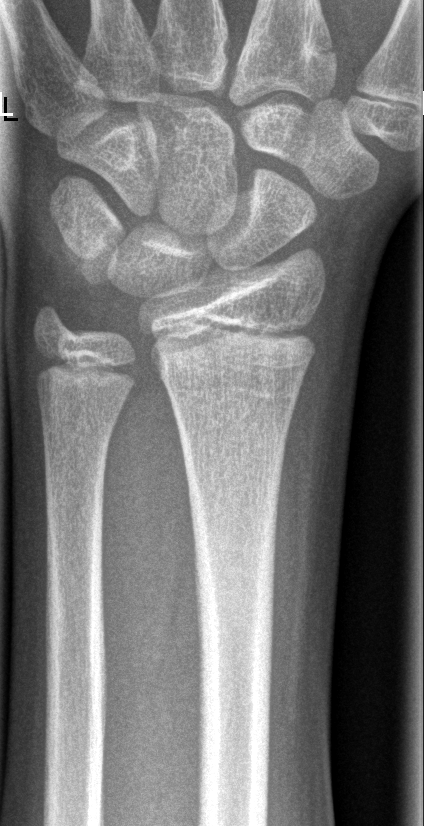

PA/AP; Lt wrist radiograph; 12.2y M
{
  "fracture": "none labeled"
}